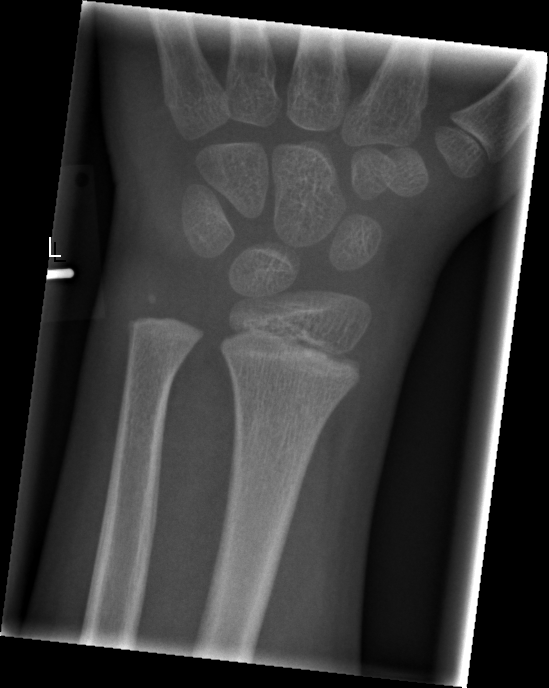

Left wrist radiograph · posteroanterior projection · 8.4-year-old girl · index exam · acquired on Siemens · 79.1 mm image width.
Q: Any fracture seen?
A: No fracture bounding box